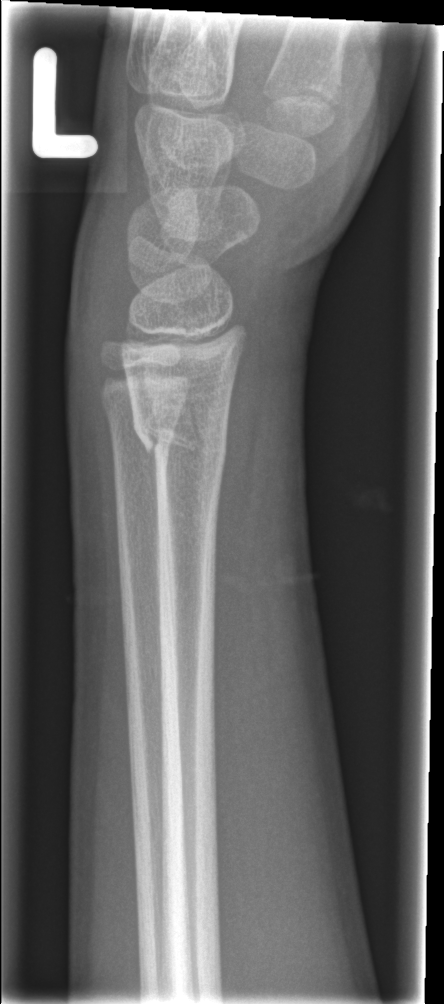

Lat view, left wrist pediatric wrist radiograph, detector: Siemens, image size 444x1004 —
• One fracture at <131,403>-<231,483>.
• Soft-tissue finding identified at <56,177>-<138,419>.
• Fracture classified AO/OTA 23r-M/3.1.